Right wrist XR, lat projection, boy, 7.6 yo, image width 72.6 mm, image size 504x742:
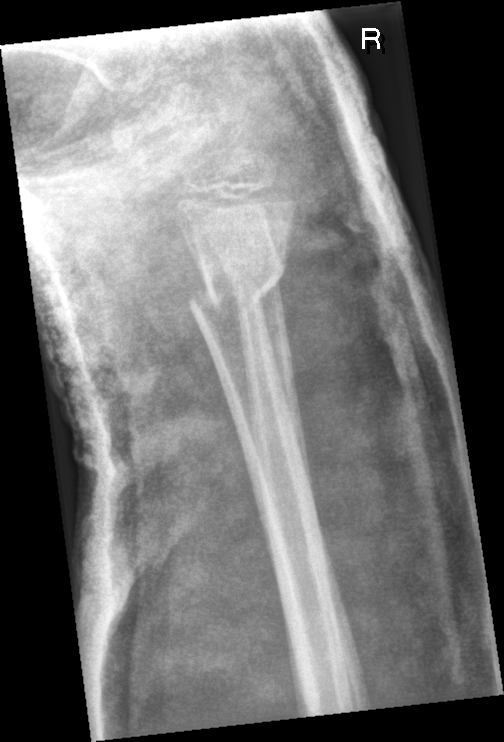 Bone fracture: 1 @ <185,255>-<291,314>